Lat view · right wrist pediatric wrist radiograph · presentation radiograph: 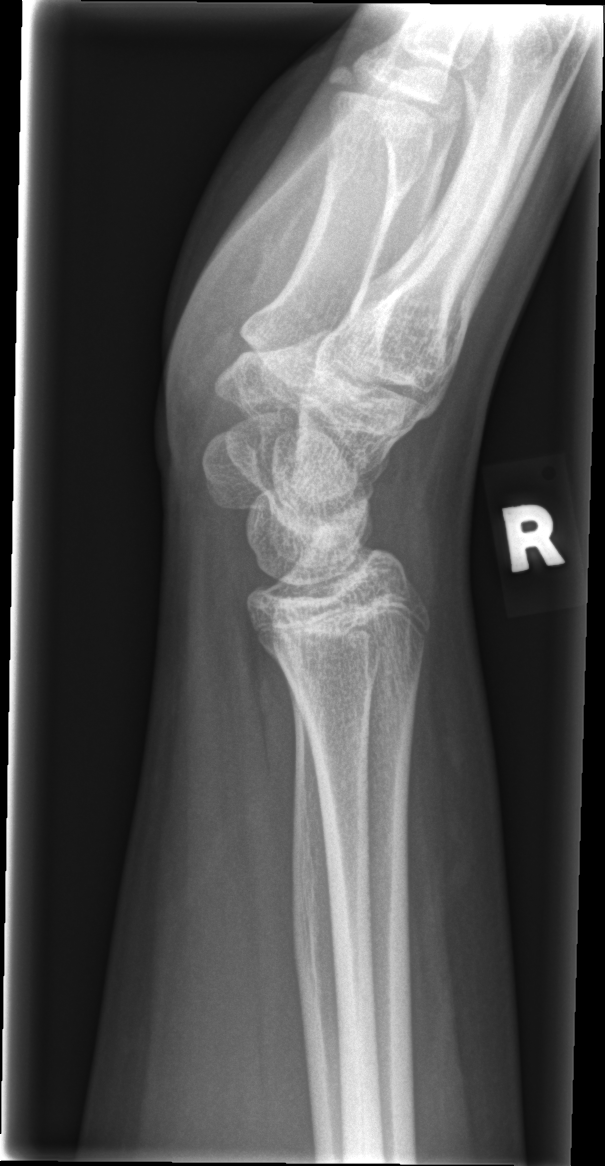
• No fracture bounding box.